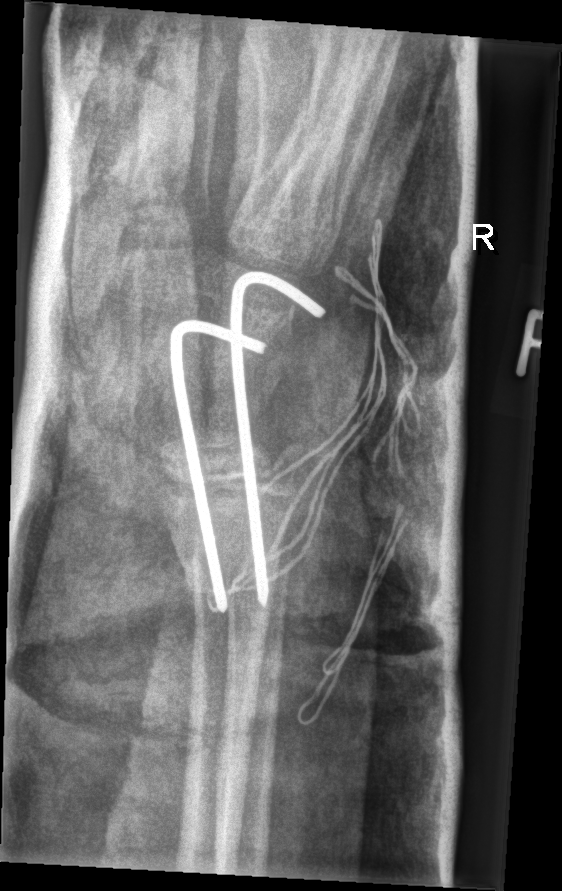

R wrist radiograph | lat | in cast | image width 80.9 mm.
Findings: (pixel coordinates, top-left origin, xyxy) Metallic implant: 196,207,439,722 | 162,264,331,625. Bone fracture — 174,546,279,603. Fracture classified AO/OTA 23r-E/2.1.